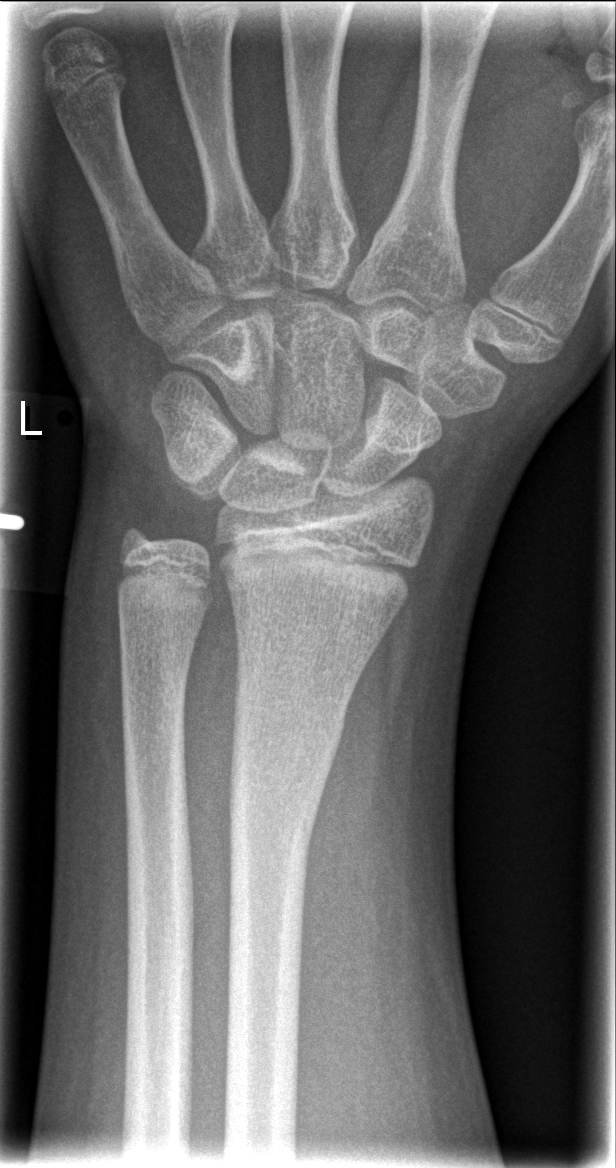 Lt wrist X-ray | frontal projection | initial study —
- Bounding boxes in image-pixel xyxy.
- One fracture at [227, 680, 345, 863].
- Fracture classified AO/OTA 22r-D/2.1.